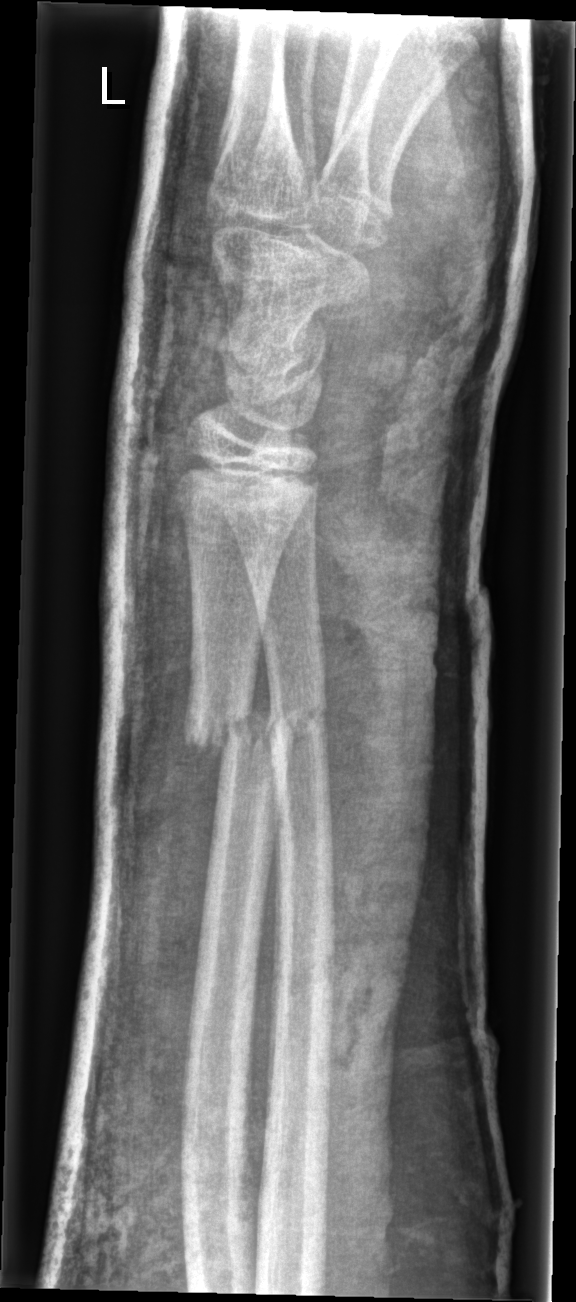
Lat; left wrist X-ray; 576 x 1302 px
Bounding boxes in image-pixel xyxy. One Fx at <172,682>-<347,773>. AO code 22-D/4.1.